L wrist XR, posteroanterior, 9.4-year-old girl: 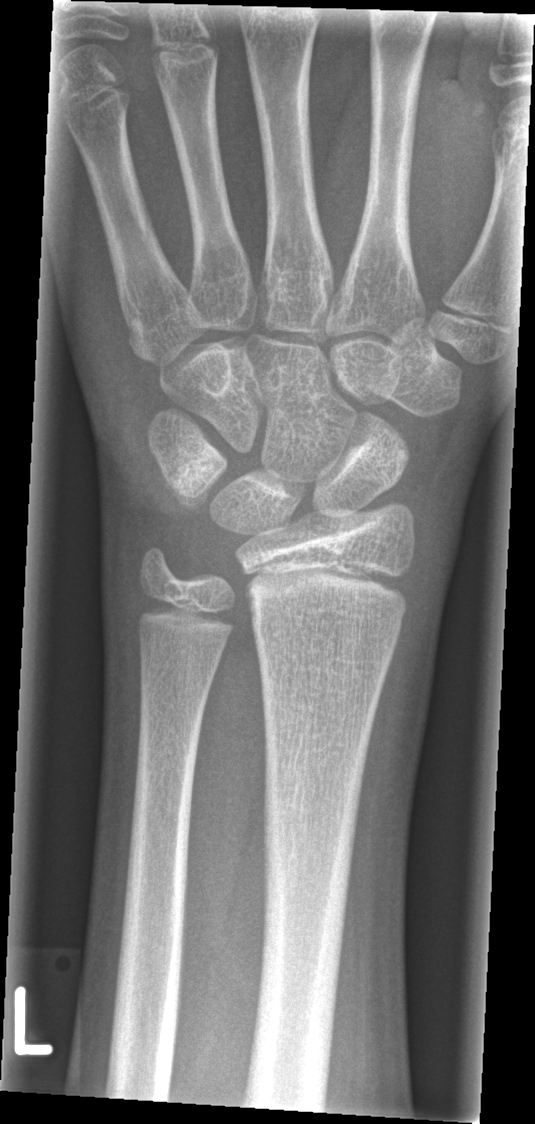 No Fx annotated.